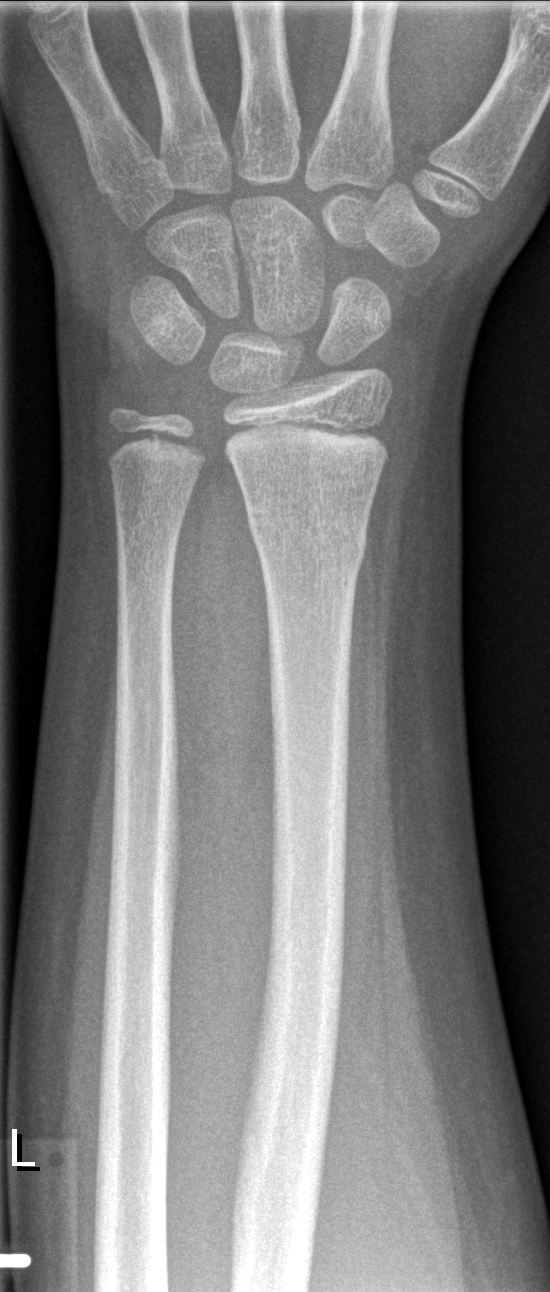
Left wrist radiograph; PA view; age 10.7 y, boy; 550 by 1292 pixels —
(bounding boxes in image-pixel xyxy)
fracture: 1 @ <242,491>-<370,578>
AO code: 23r-M/2.1